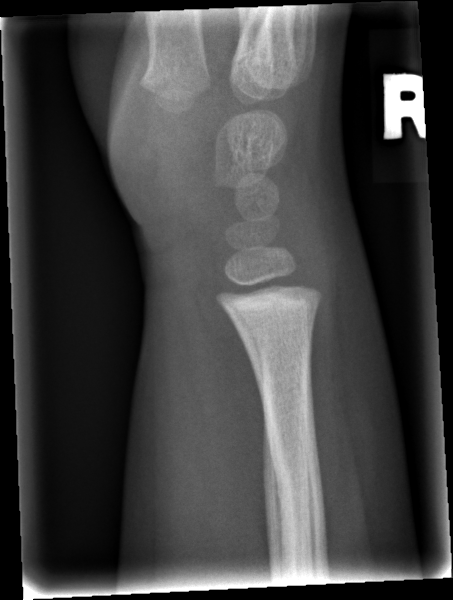

Lateral · R wrist XR · 4.5-year-old male · image 65.2 mm wide —
Fracture: none labeled.